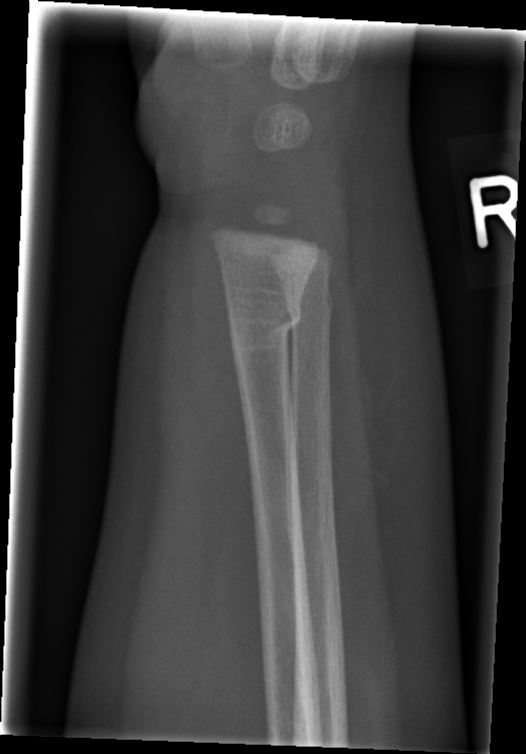

Right wrist plain radiograph of the wrist | lat
• AO code 23-M/2.1.
• Fx identified at [225, 291, 306, 366] [282, 285, 336, 330].